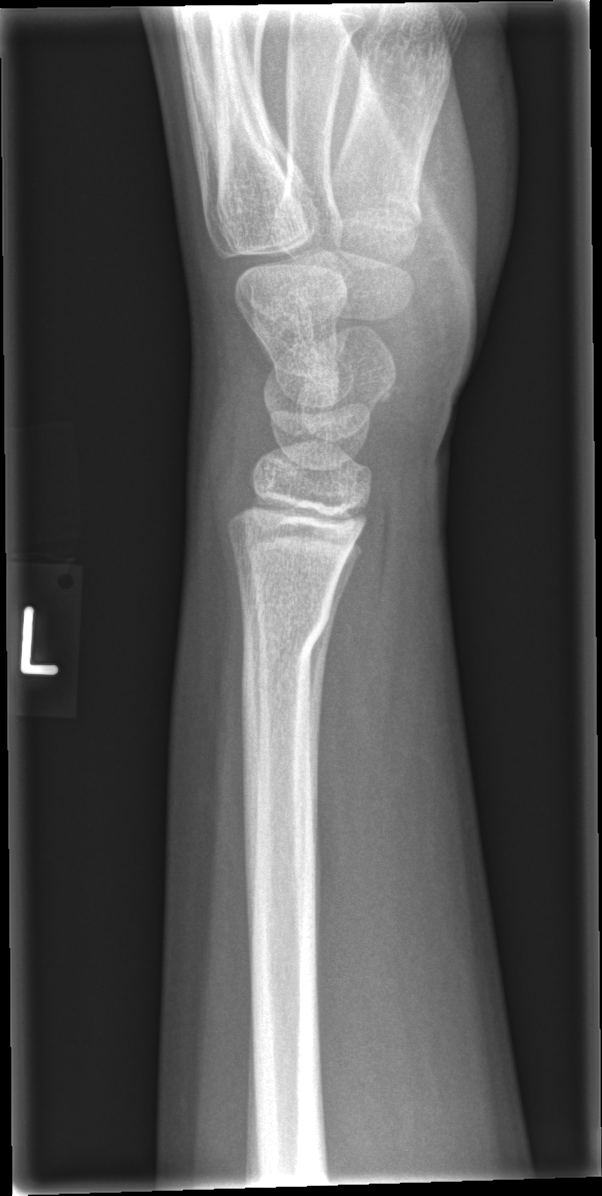
Lateral projection, left wrist plain film, male, 10.9 yo, presentation radiograph, image size 602x1196:
fracture = 1 @ bbox(240, 590, 336, 661)